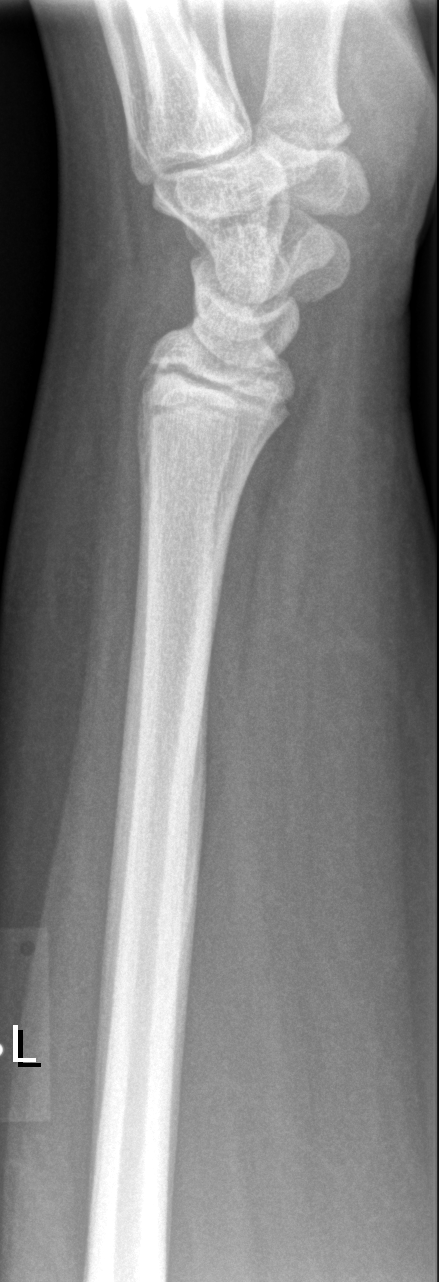

Left wrist pediatric wrist radiograph, lateral projection.
- No fracture annotation.